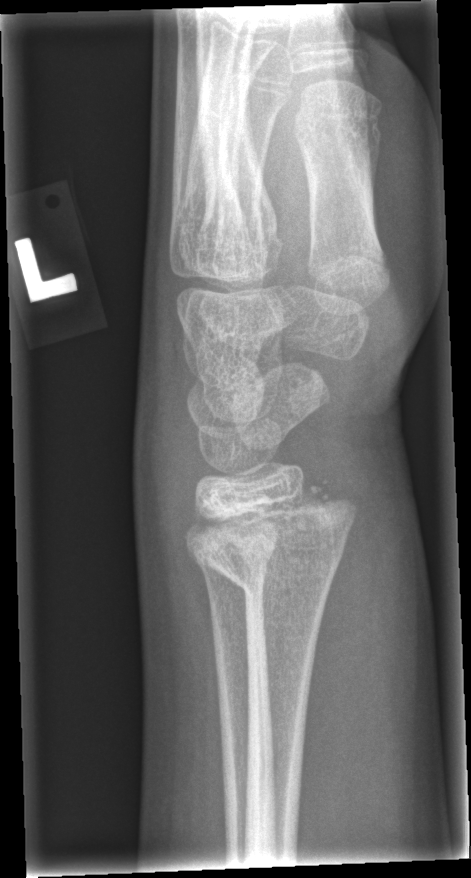 L wrist radiograph | lat projection | age 8.3 y, female
{"ao": "23r-E/2.1; 23u-M/2.1", "fracture": "2 @ (left=182, top=492, right=361, bottom=602); (left=182, top=529, right=280, bottom=588)"}